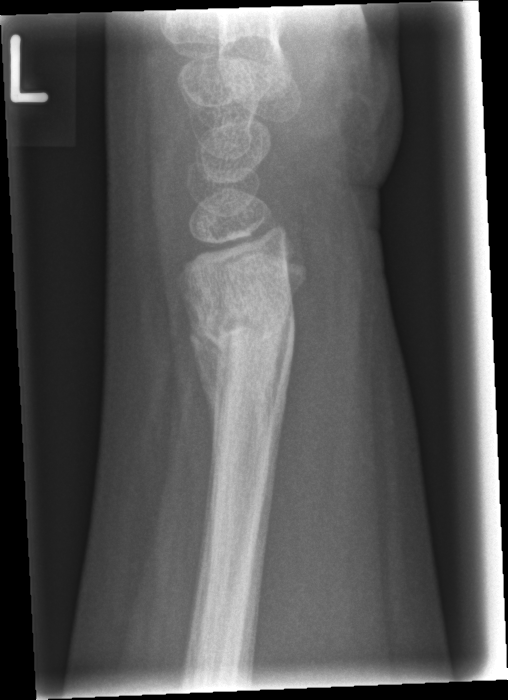
Lat · left wrist plain film.
Coordinates are [x1, y1, x2, y2] in image pixels. Osteopenic. Bone fracture identified at 177 270 300 408.